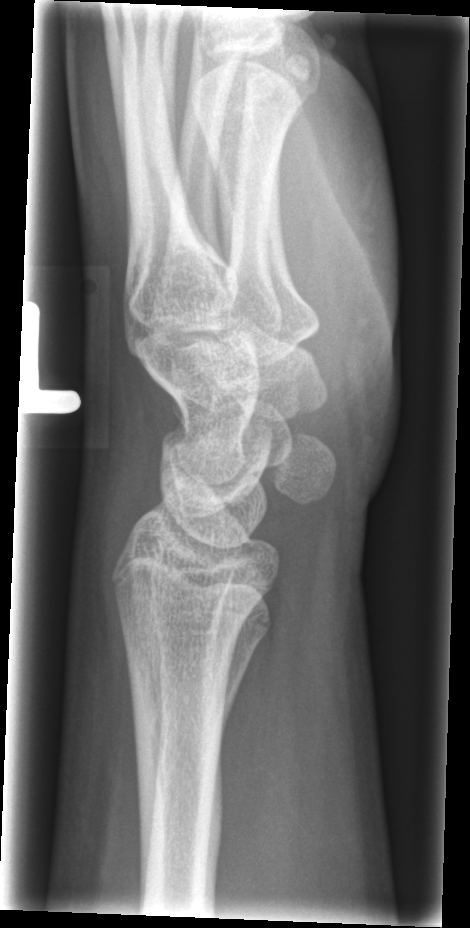 Lt wrist X-ray, lat view, detector: Siemens, image width 67.7 mm —
Fx = none labeled